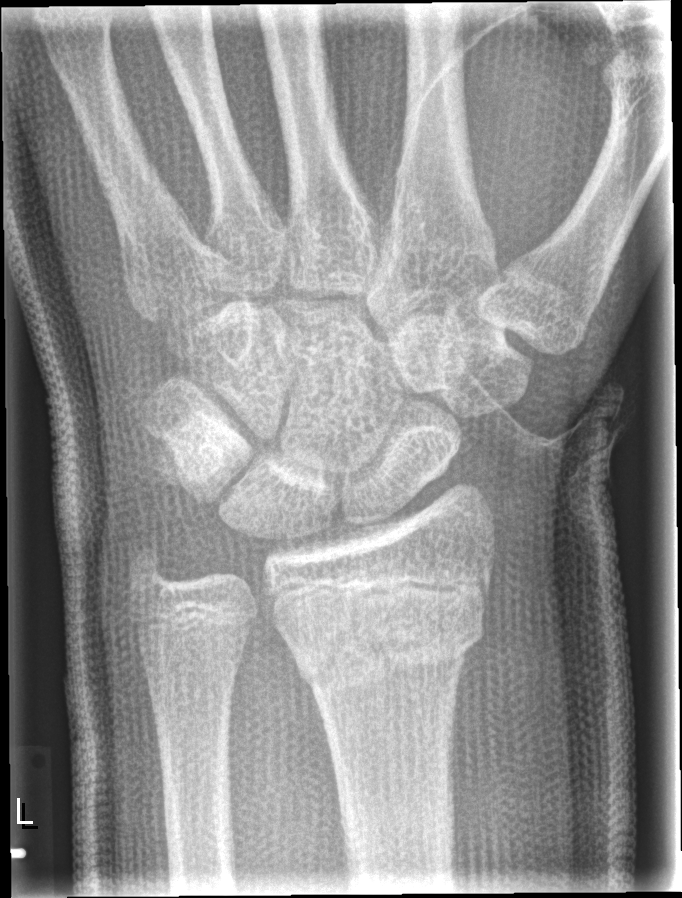 Lt wrist X-ray | posteroanterior projection | pediatric patient (male, age 14.8) | subsequent exam | in cast | acquired on Siemens | 682 x 898 px:
fracture: 2 @ [x1=274, y1=612, x2=489, y2=689] [x1=124, y1=541, x2=183, y2=597]
ao: 23r-M/3.1; 23u-E/7